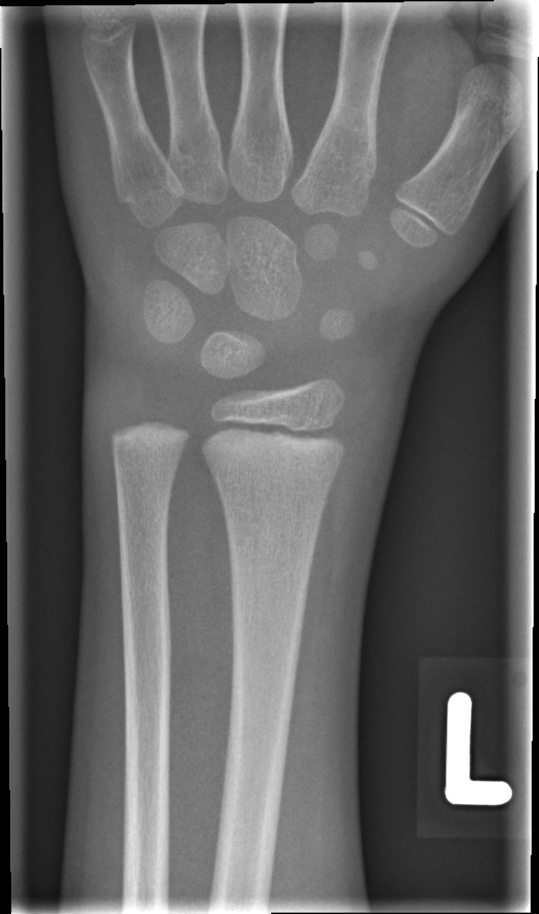
Lt plain radiograph of the wrist | posteroanterior | 6.9y M | acquired on Siemens
Fracture present, but no bounding box because it is not clearly seen in this view.
Fracture classified AO/OTA 23r-E/2.1.